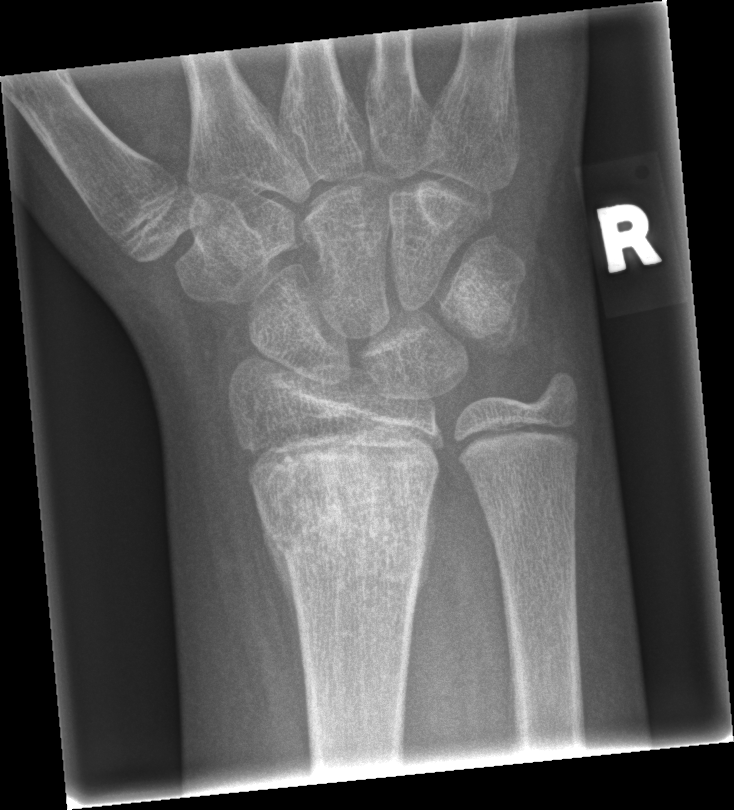

Posteroanterior projection; Rt wrist XR; 11.2-year-old girl:
Findings: (boxes as x1,y1,x2,y2 (top-left / bottom-right, pixel units)) Fracture: bbox(254, 437, 444, 592). Osteopenia. Two periosteal new bone at bbox(258, 503, 303, 659), bbox(415, 484, 438, 609).